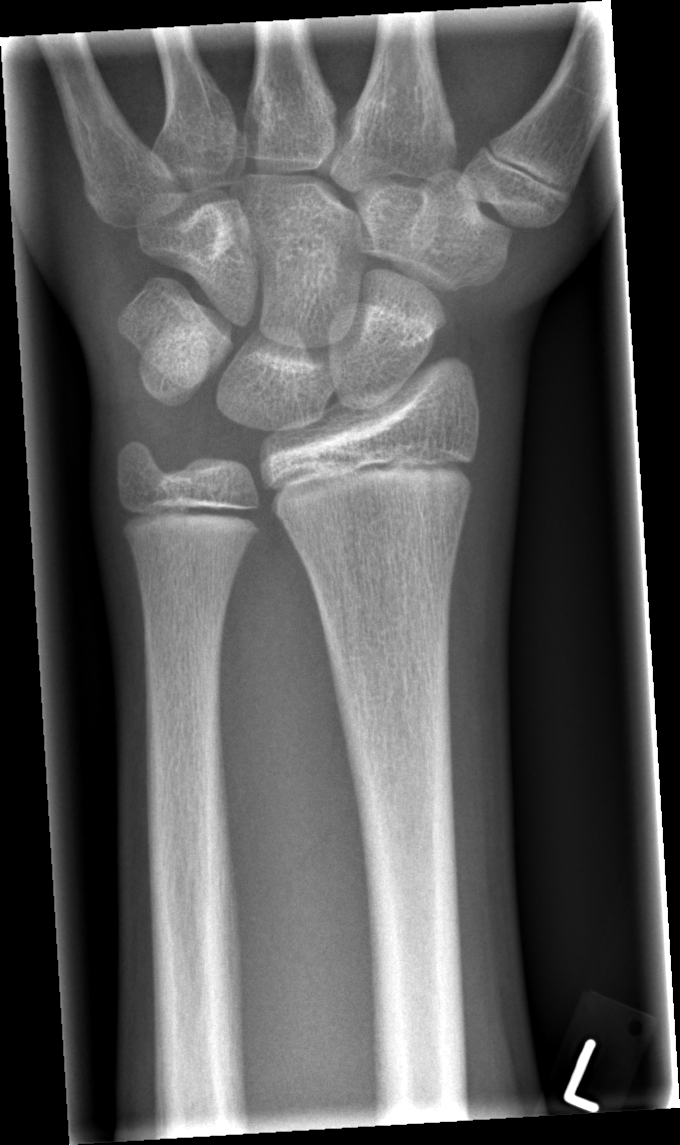

AP view, L wrist X-ray, 14.1-year-old boy.
No fracture bounding box.